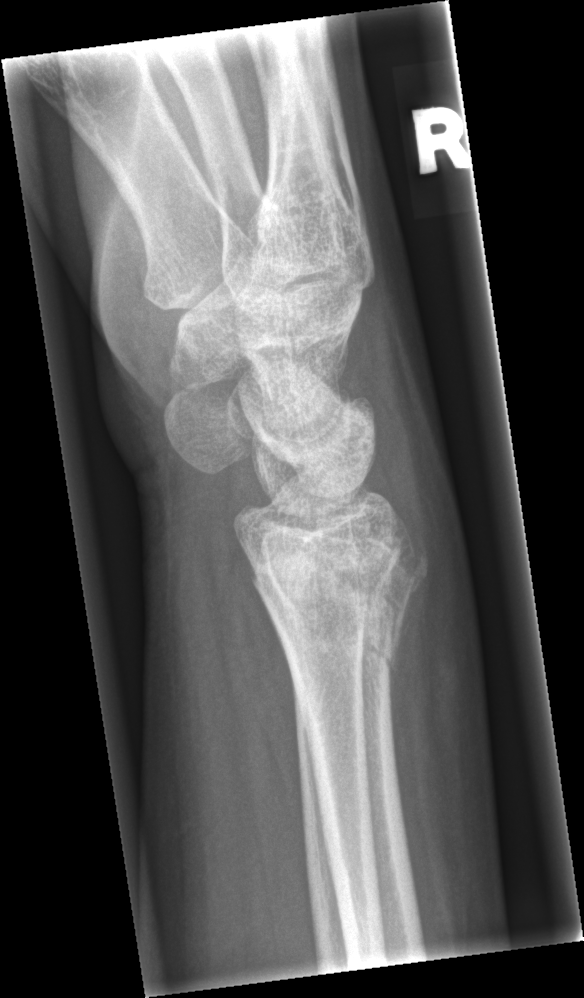

Lat | Rt plain radiograph of the wrist | 84.1 mm image width —
fracture: 1 @ <246,520>-<432,676>
AO classification: 23r-M/3.1; 23u-E/7